Lat view · R wrist X-ray · 14.5y M · initial study
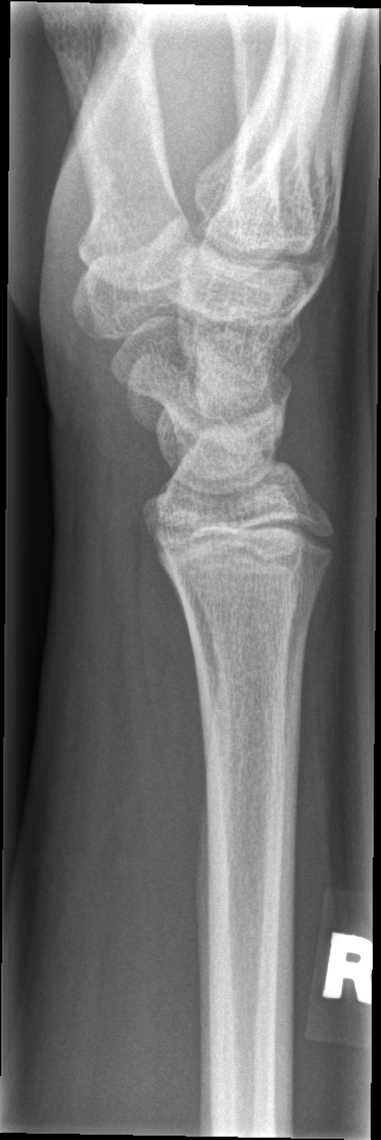

No Fx annotated.